Right pediatric wrist radiograph · posteroanterior projection · presentation radiograph · image 81.8 mm wide. 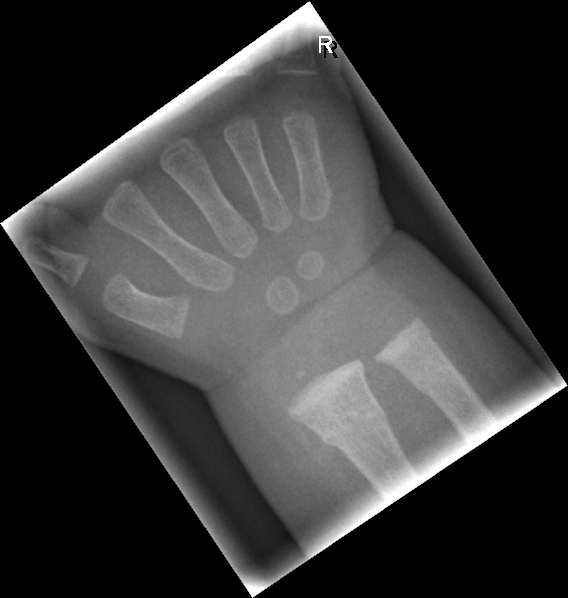

fracture: (left=313, top=394, right=390, bottom=454) (left=404, top=328, right=450, bottom=400)